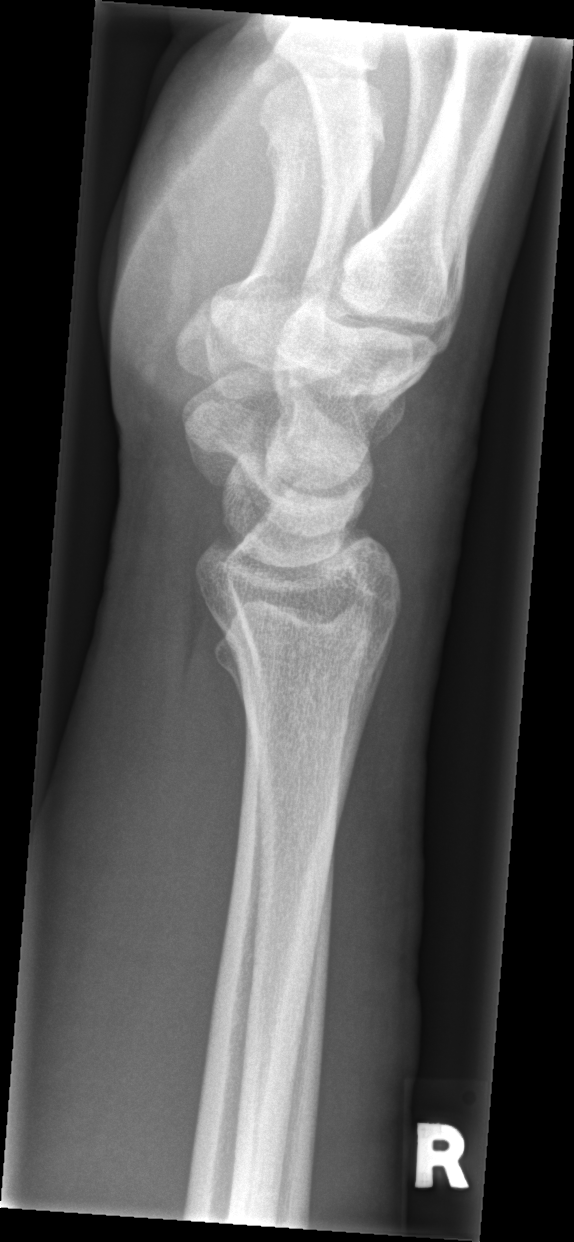 Wrist X-ray; lat projection; image 82.7 mm wide
FINDINGS — Fracture: none labeled.